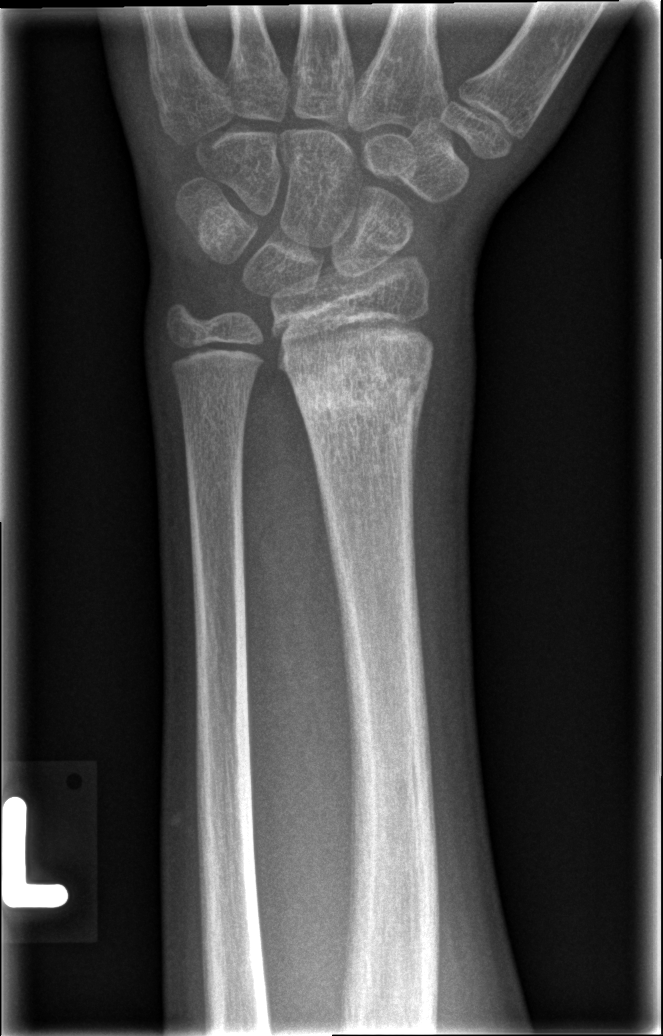
L wrist plain film | frontal view | girl, 9.3 yo | image size 663x1036
• One Fx at 281 340 436 430.